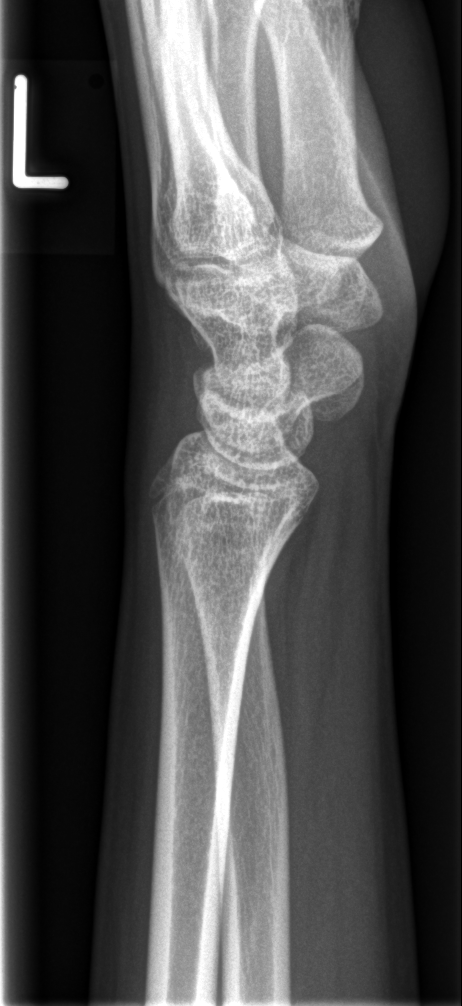
Left plain radiograph of the wrist | lateral | Siemens.
  fracture: none labeled